Left plain radiograph of the wrist · lat · 11-year-old girl · cast in situ:

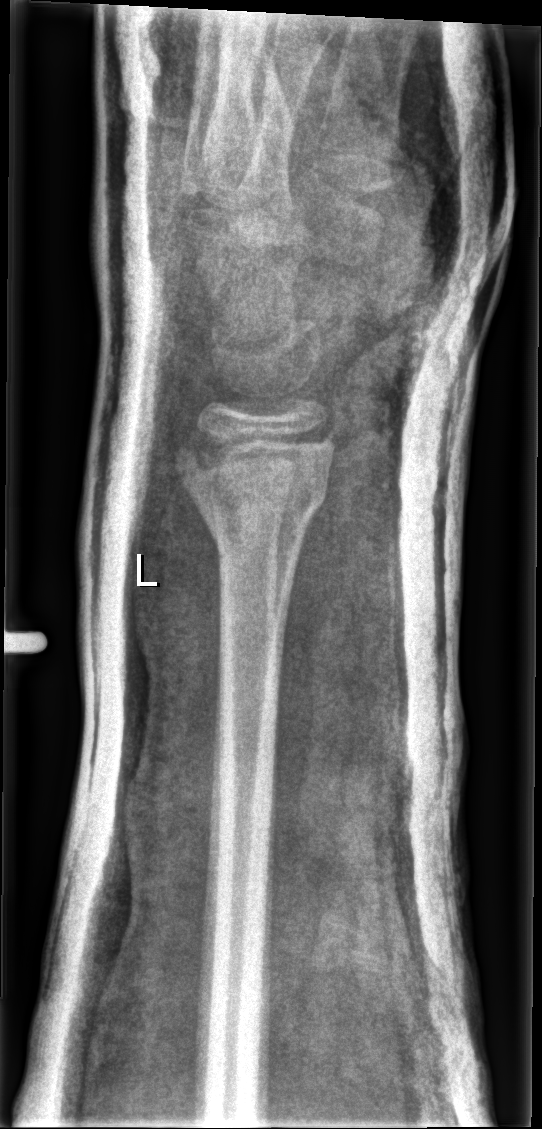
Fracture — [x1=173, y1=432, x2=335, y2=548]. AO code 23r-E/2.1.